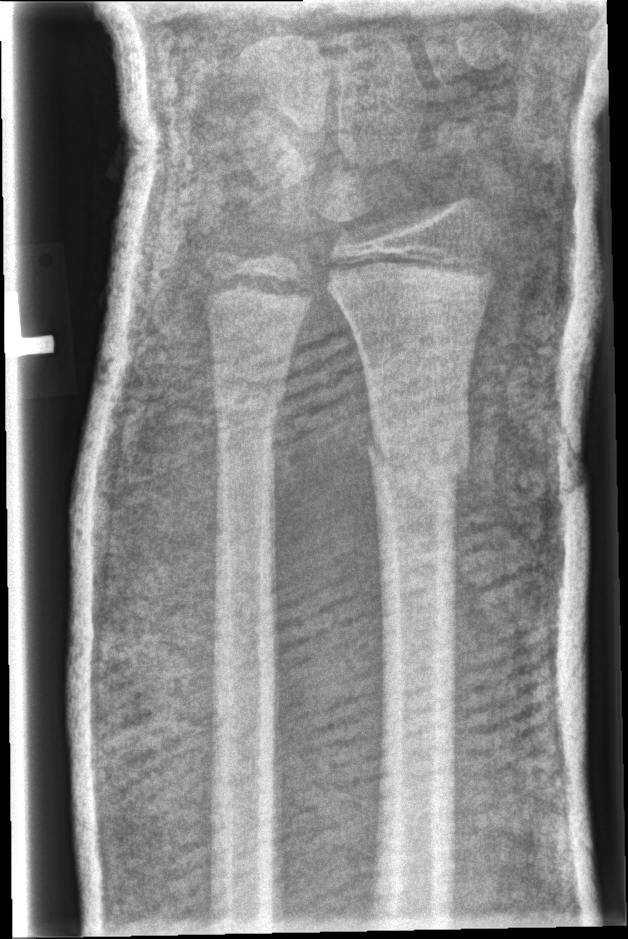
AP projection · L wrist radiograph · pediatric patient (boy, age 10.7) · detector: Siemens · 628 by 939 pixels
(boxes as x1,y1,x2,y2 (top-left / bottom-right, pixel units))
Q: AO code?
A: AO code 23-M/3.1
Q: Any fracture seen?
A: Fx — [367, 415, 470, 492]; [210, 364, 292, 419]